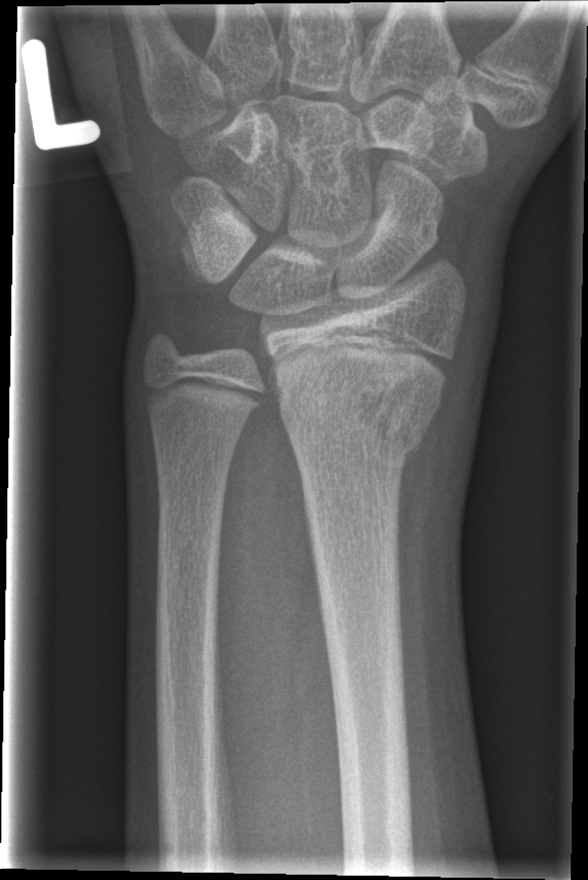

PA/AP view | left wrist plain film | female, 13 yo.
• Fracture: bbox(275, 347, 443, 462).